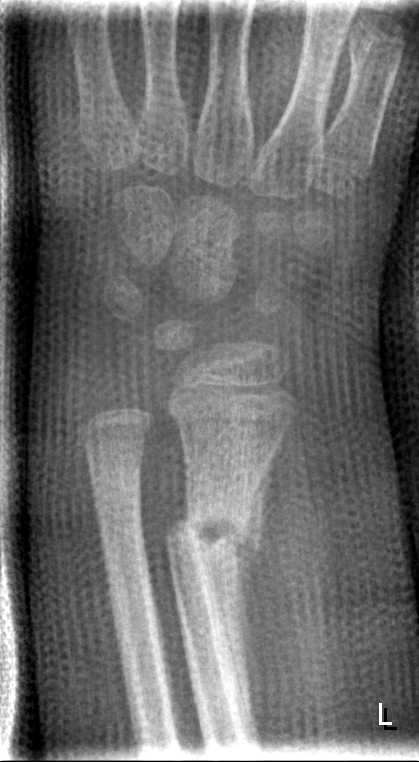 Left wrist X-ray, PA, subsequent exam, in cast, image size 419x762 —
fracture: 162,493,266,583
periostealreaction: 205,537,259,749; 237,446,281,553